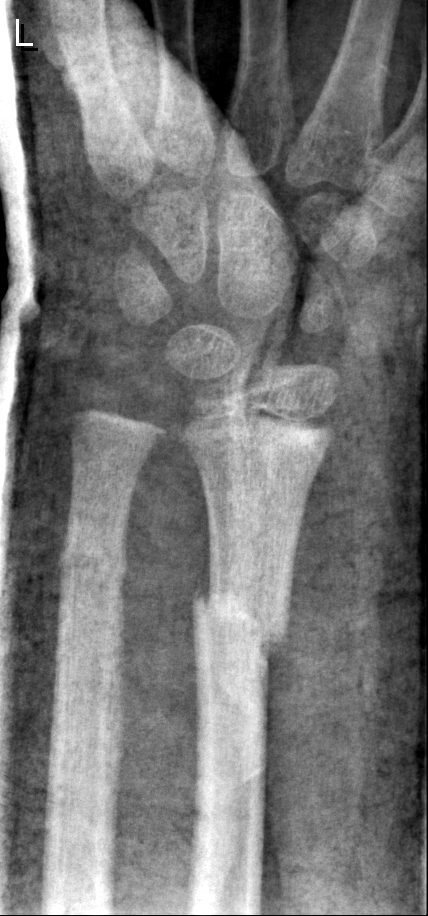 Left wrist pediatric wrist radiograph, oblique, 7.6y M, image width 61.6 mm
Bone fractures — <185,576>-<296,666> <51,529>-<131,591>.